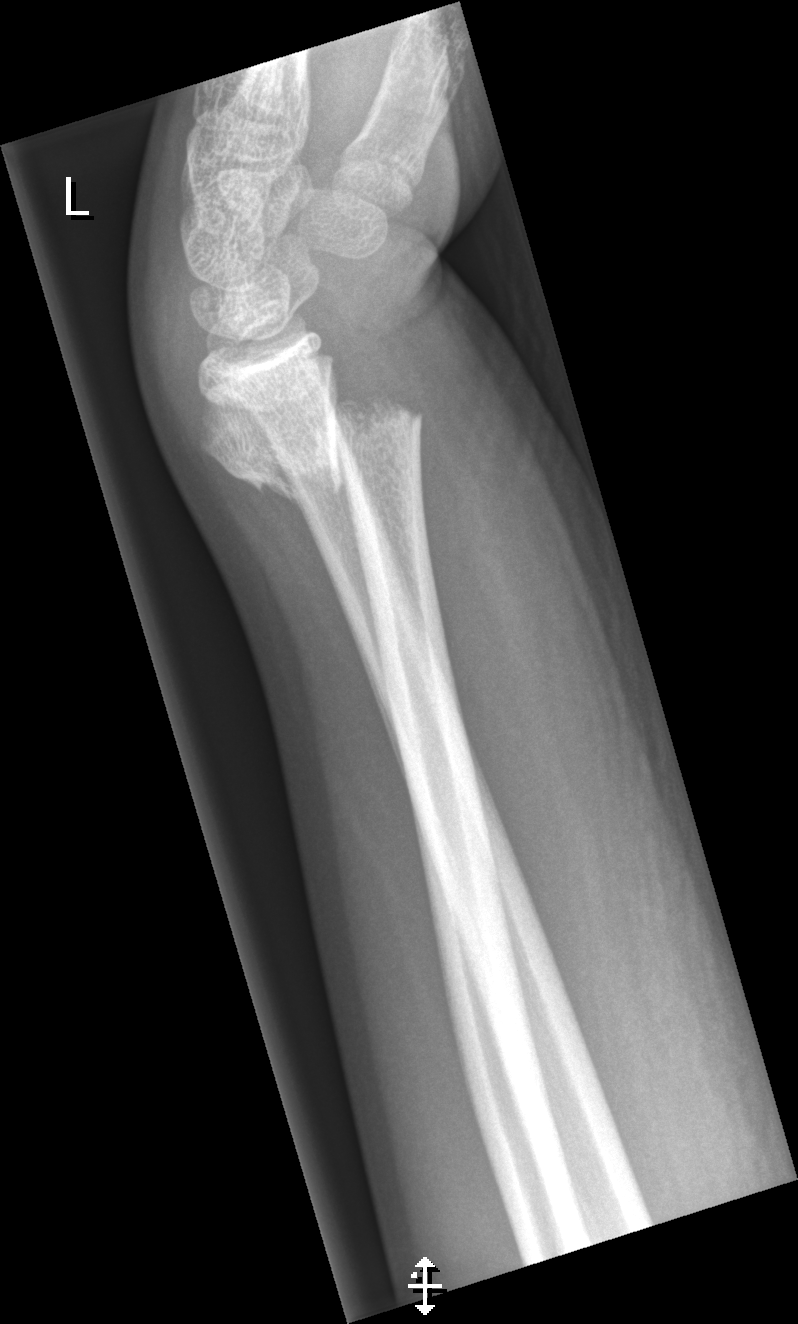
Lat view · Lt wrist XR · pediatric patient (boy, age 10.4)
Fracture — (207, 397, 427, 495). Two soft-tissue findings at (410, 320, 670, 1066); (118, 180, 210, 444). AO/OTA classification: 23r-M/3.1; 23u-M/2.1.